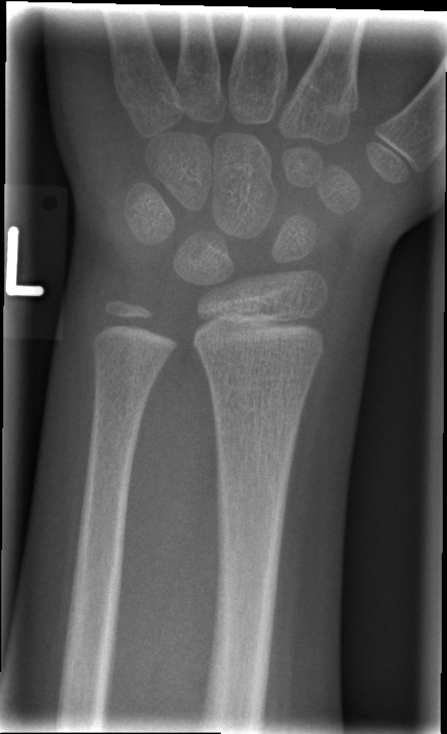
AP | Lt wrist X-ray | 6.7-year-old female.
Findings: Fx: none.